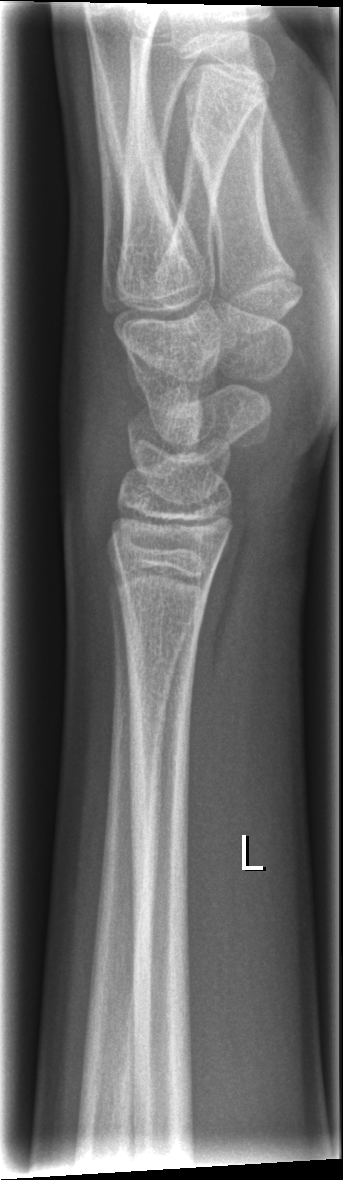 Left wrist X-ray; lat view; age 11.5 y, girl; detector: Siemens; 343 by 1180 pixels.
Q: Locate any fractures.
A: Fracture: none labeled